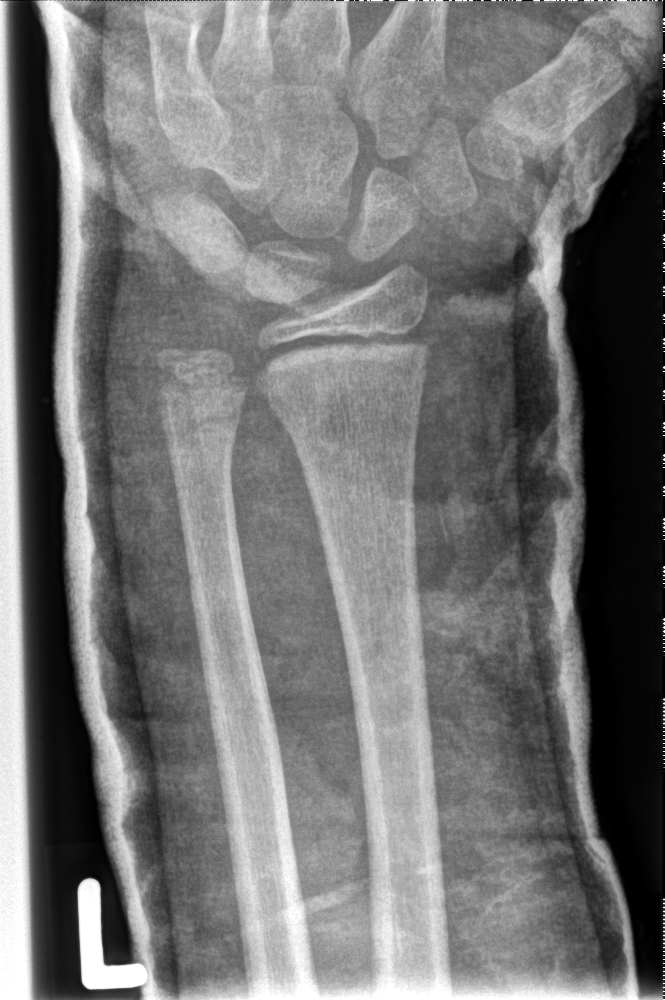
Posteroanterior | Lt wrist radiograph | imaged through cast.
Q: AO code?
A: AO code 23r-E/2.1
Q: Any fracture seen?
A: Fracture identified at 249 331 431 406